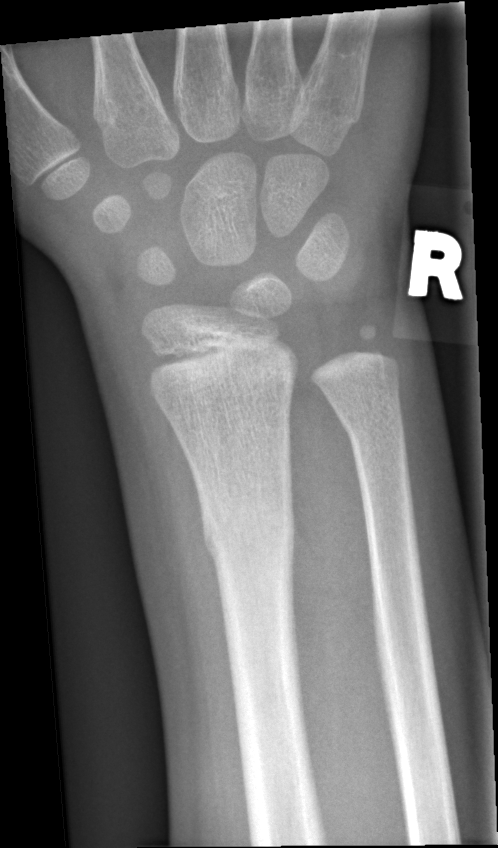
Rt wrist plain film · posteroanterior projection · 498 x 848 px
Fx = [x1=196, y1=487, x2=298, y2=558] [x1=336, y1=395, x2=407, y2=450]
AO/OTA = 23-M/2.1